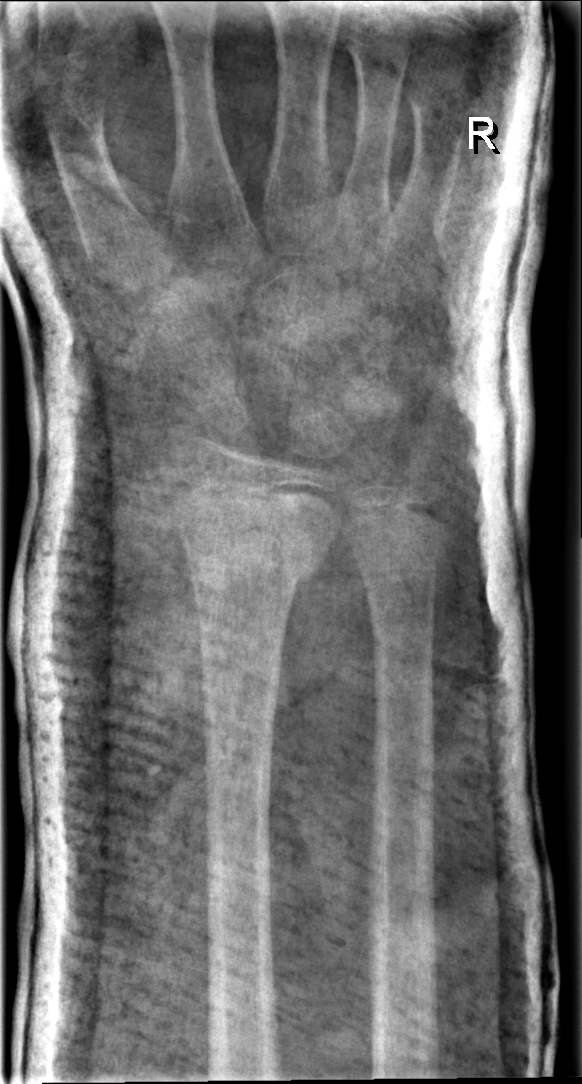
PA, R wrist plain film —
Fx = 172 500 334 598
AO code = 23r-M/3.1; 23u-E/7